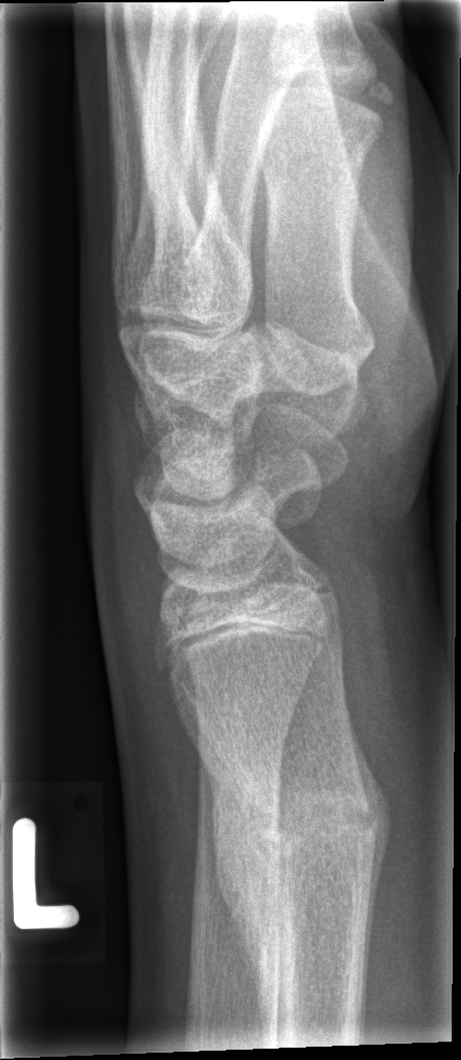

Lateral view, L wrist radiograph, 15.5-year-old male, subsequent exam
(pixel coordinates, top-left origin, xyxy)
AO code: 23r-M/3.1; 23u-E/7
bone fracture: 1 @ 230,779,387,875
periosteal new bone: 2 @ 199,750,265,1043; 355,737,390,906